Lateral view | Lt plain radiograph of the wrist | pediatric patient (female, age 9.1) | acquired on Siemens

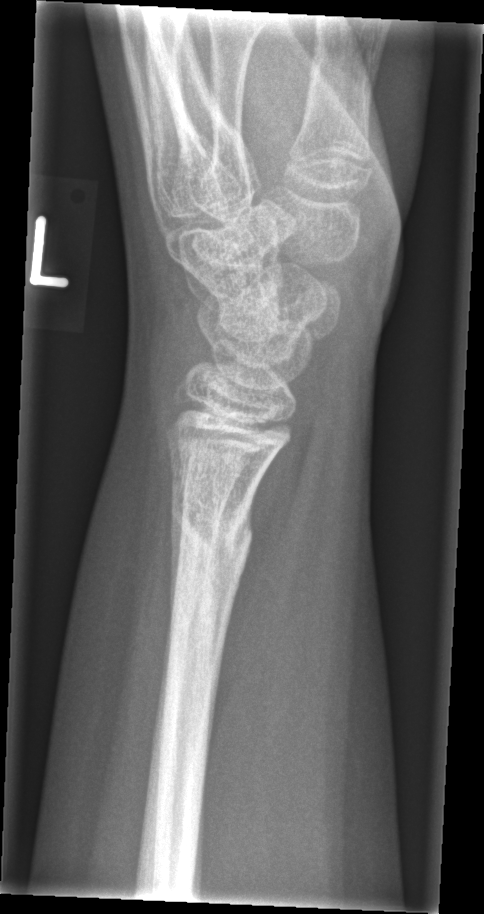 {
  "osteopenia": "present",
  "fracture": "170 506 257 579"
}